AP projection · left wrist radiograph · 13.7y M · acquired on Siemens 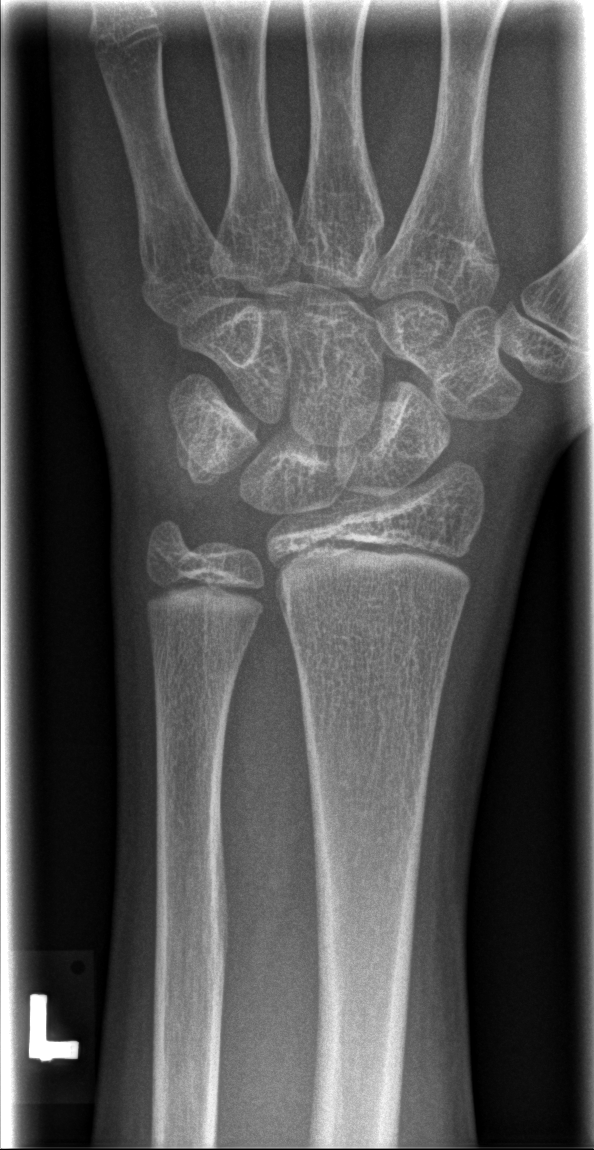
Fx = present but not clearly seen in this view